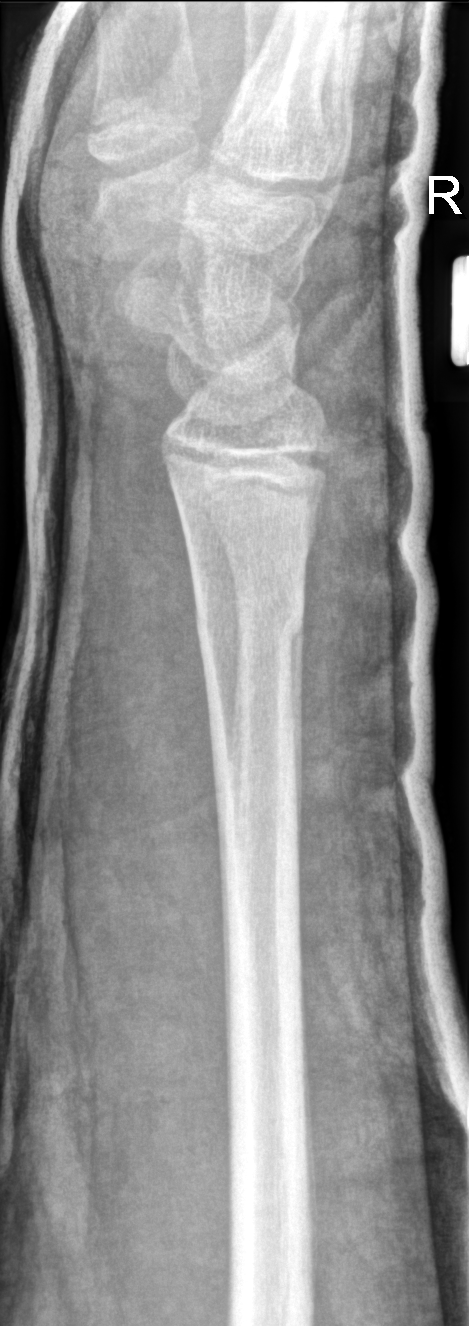

R wrist X-ray; lat view
Fracture — (187, 575, 317, 666).